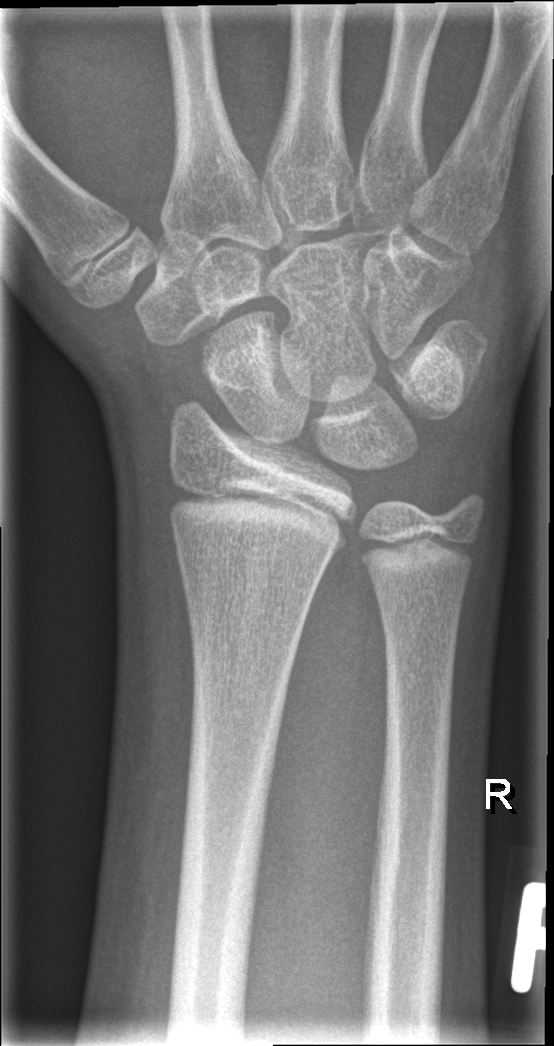
AP view | Rt wrist radiograph.
Fracture: none labeled.